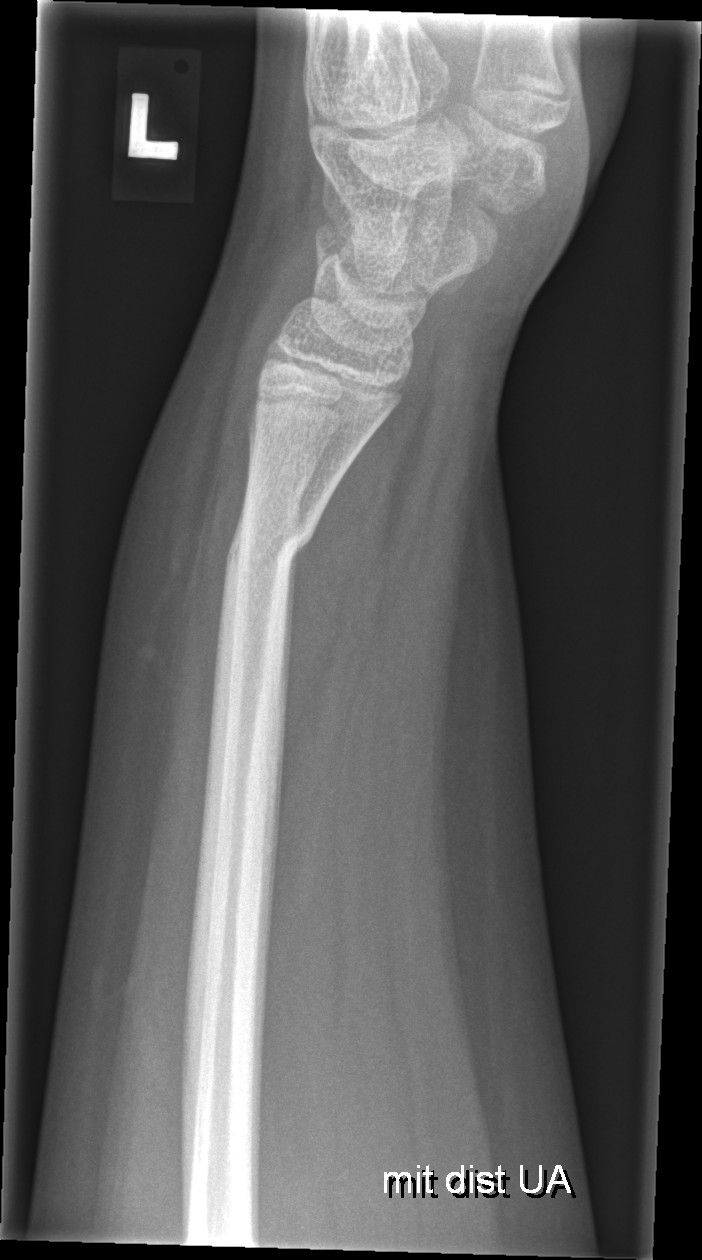 Lat view; Lt pediatric wrist radiograph; 13.7y M; presentation radiograph.
pronator sign: (left=281, top=404, right=408, bottom=787)
AO classification: 23-M/2.1
bone fracture: 1 @ (left=219, top=511, right=320, bottom=585)
soft tissue abnormality: (left=91, top=335, right=253, bottom=827)